PA/AP, right wrist X-ray, age 9.3 y, female, follow-up, detector: Siemens 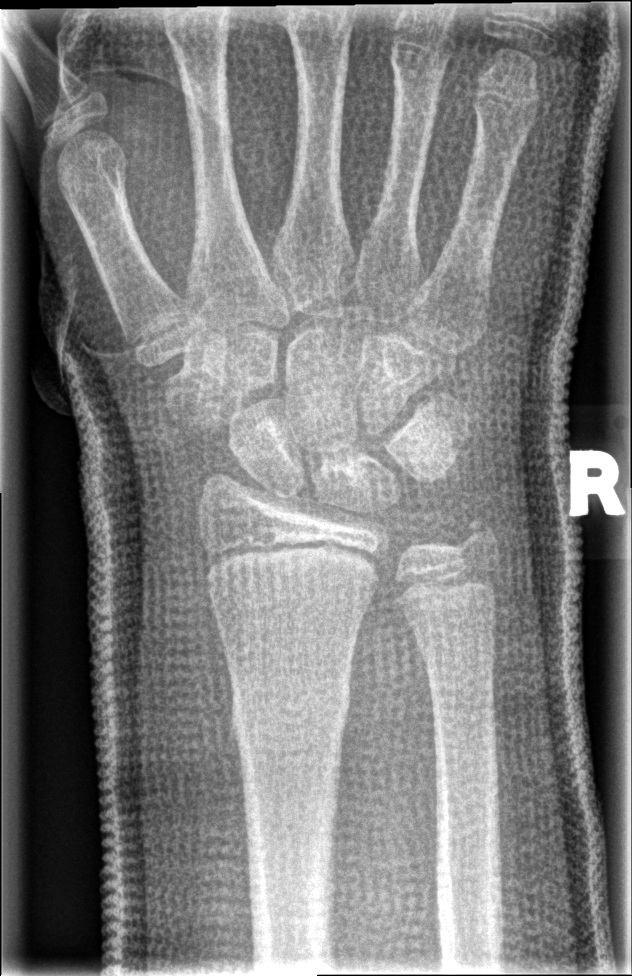

* Coordinates are [x1, y1, x2, y2] in image pixels.
* AO/OTA classification: 23r-M/2.1; 23u-E/7.
* Fracture identified at [223, 675, 357, 756], [442, 503, 509, 571].